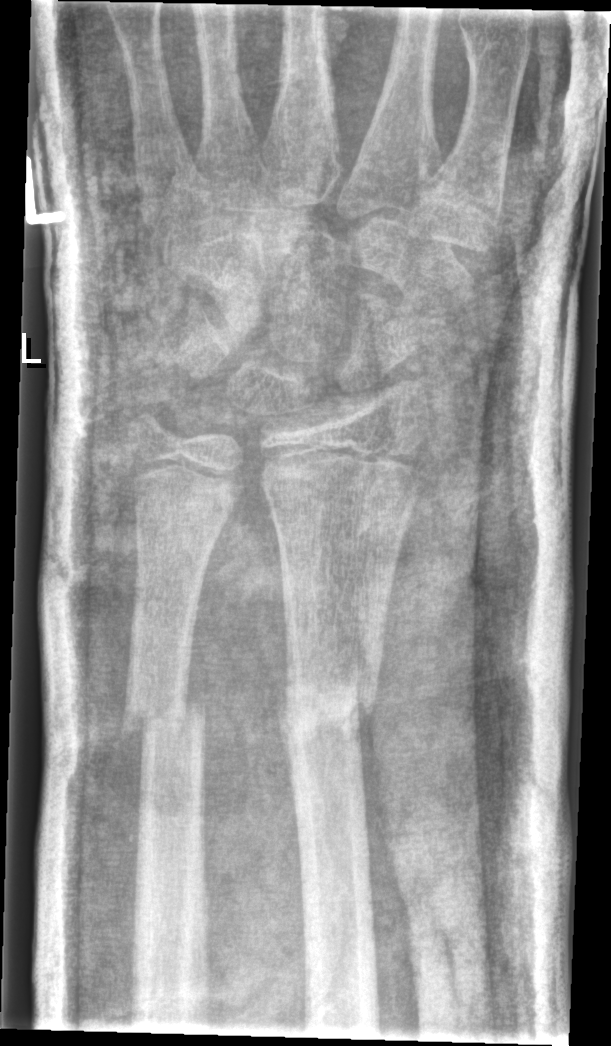 L wrist plain film · posteroanterior projection · follow-up study · acquired on Siemens · 611x1046 —
Findings: Fracture classified AO/OTA 23-M/3.1. Two Fx at (275, 665, 384, 761); (119, 674, 212, 750).